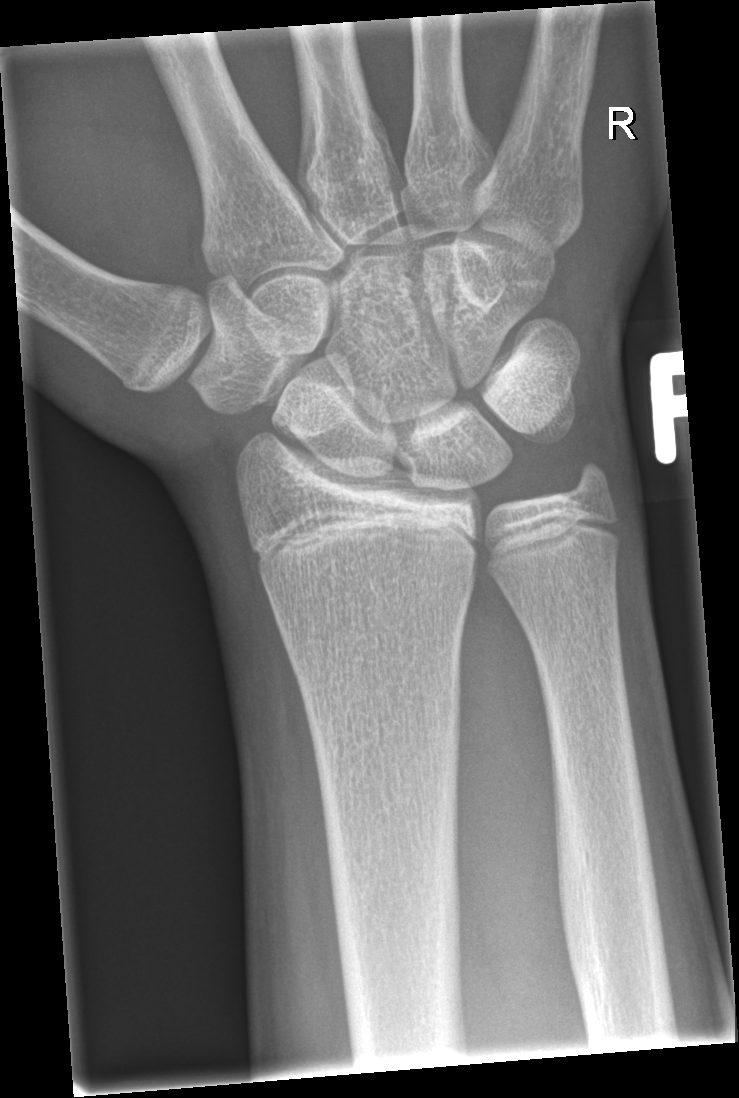
PA view, right wrist pediatric wrist radiograph, 16.1-year-old male, initial study, 106.4 mm image width —
Fracture = none labeled